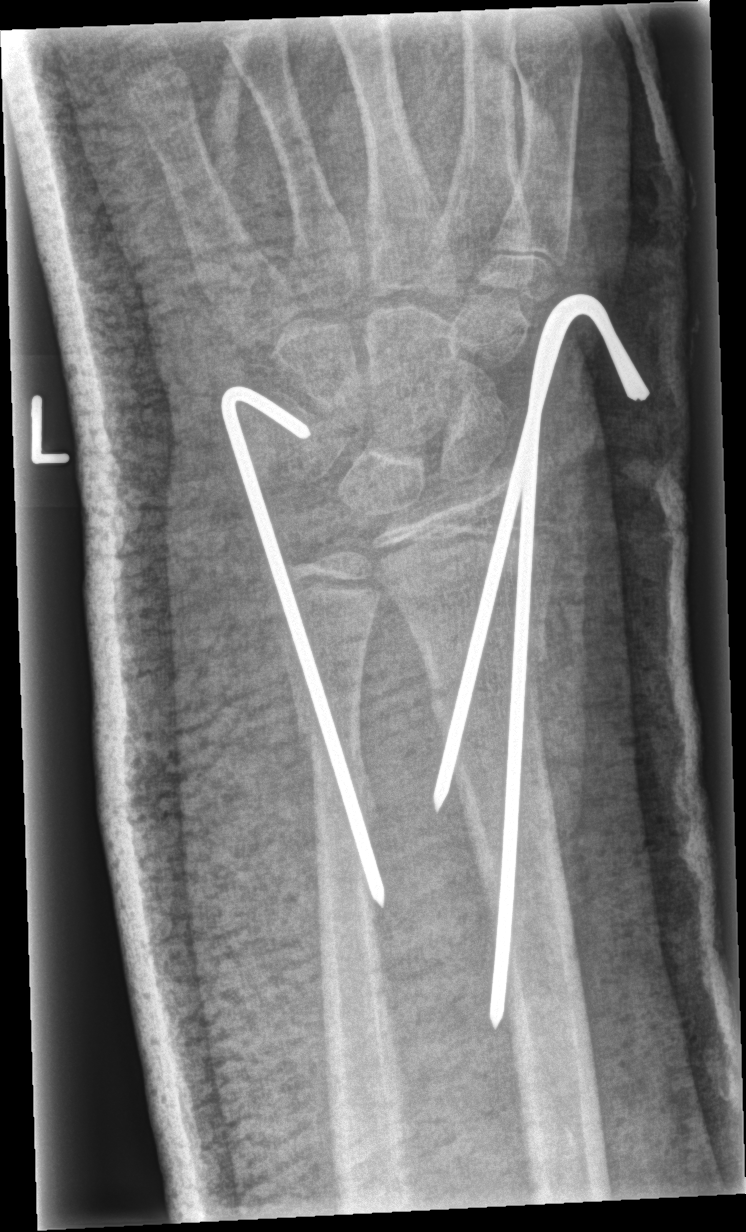

Posteroanterior projection, Lt wrist X-ray, pediatric patient (male, age 11.1), follow-up study, in cast.
metallic implant = (left=432, top=292, right=650, bottom=1032) (left=220, top=381, right=383, bottom=905)
bone fracture = 2 @ (left=426, top=645, right=548, bottom=718); (left=291, top=712, right=368, bottom=767)